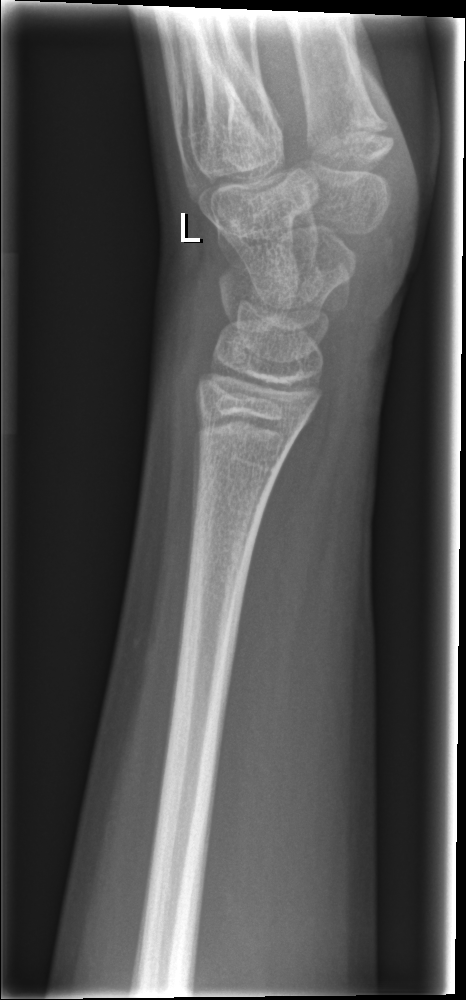 Lat; Lt plain radiograph of the wrist; presentation radiograph; 466x1000:
Fx = none labeled